Lateral | left wrist pediatric wrist radiograph

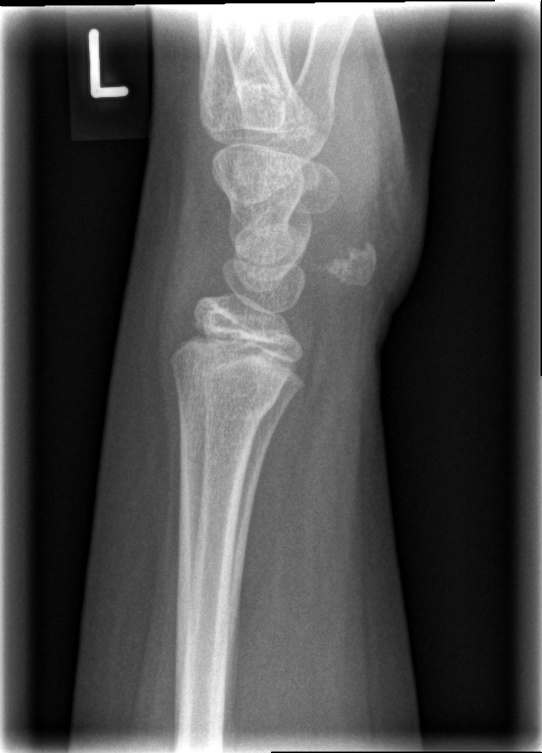

(boxes as x1,y1,x2,y2 (top-left / bottom-right, pixel units))
Q: Any fracture seen?
A: Fx — [x1=174, y1=378, x2=285, y2=421]
Q: What is the AO/OTA classification?
A: AO code 23r-M/2.1